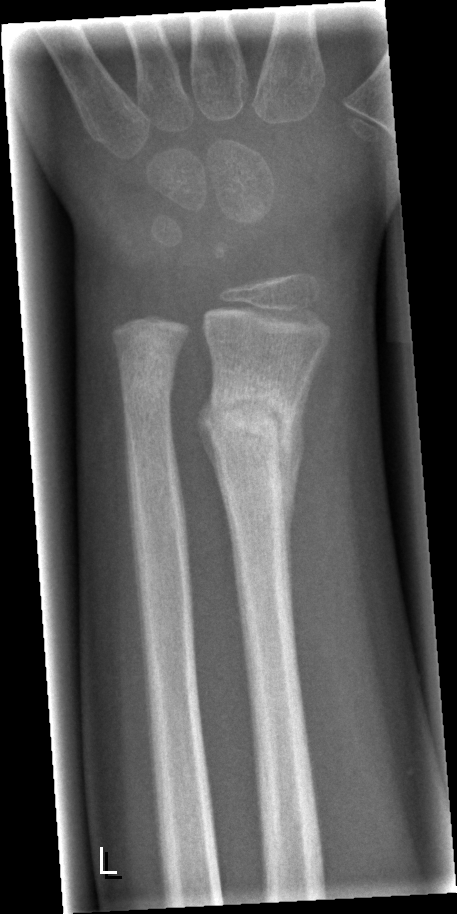 Left pediatric wrist radiograph, PA/AP, male, 4.6 yo, follow-up study, 457x914:
(pixel coordinates, top-left origin, xyxy)
periosteal new bone: 2 @ [x1=279, y1=350, x2=325, y2=571] [x1=197, y1=391, x2=225, y2=492]
Fx: [x1=202, y1=386, x2=298, y2=474] [x1=119, y1=368, x2=178, y2=417]
osteopenia: present
AO classification: 23r-M/3.1; 23u-M/2.1